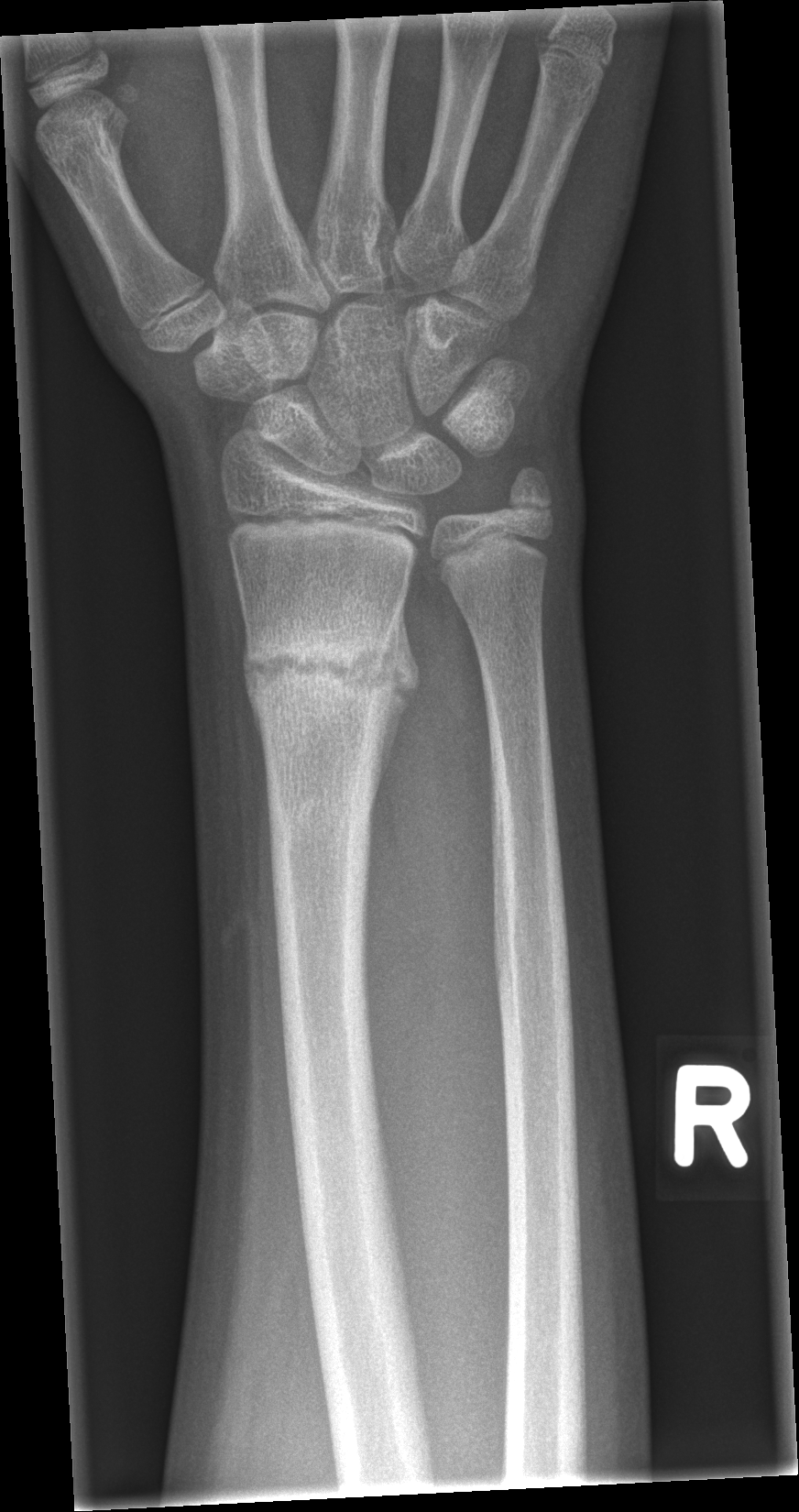
AP, R wrist radiograph, age 13.2 y, male.
(pixel coordinates, top-left origin, xyxy)
Periosteal thickening: 2 @ <375,600>-<421,795>; <239,620>-<265,757>
AO classification: 23r-M/3.1; 23u-E/7
Fx: 2 @ <243,605>-<411,727>, <498,461>-<564,530>